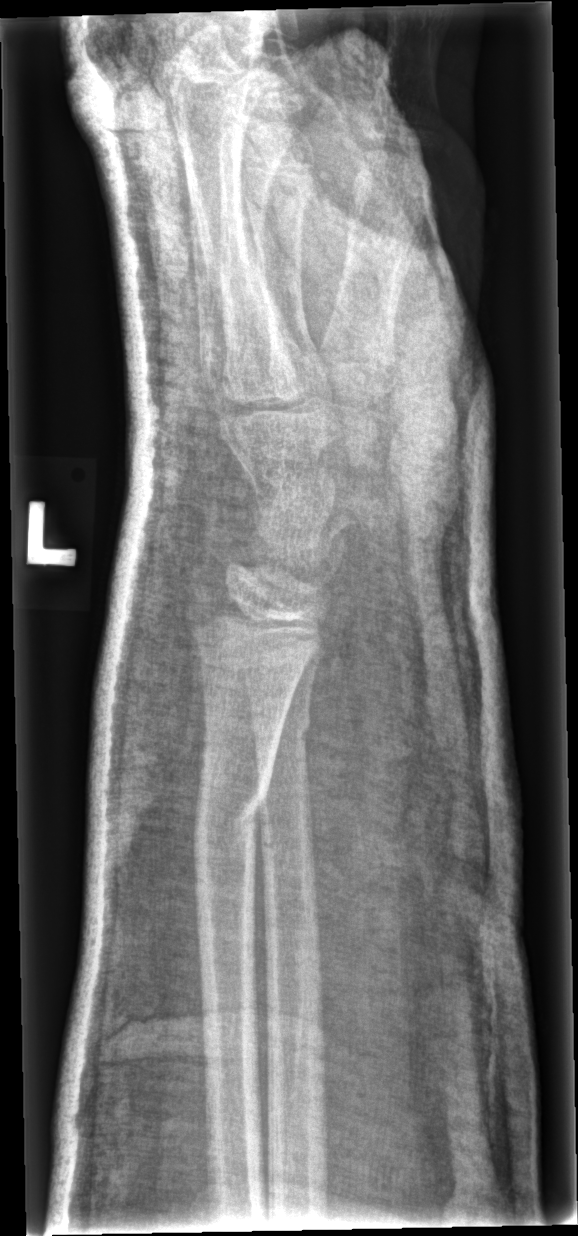

Lateral view | Lt wrist X-ray | 8.6-year-old girl | cast present | acquired on Siemens | image size 578x1236
Fx: [188, 771, 271, 866] [245, 698, 315, 760]. Fracture classified AO/OTA 23-M/2.1.